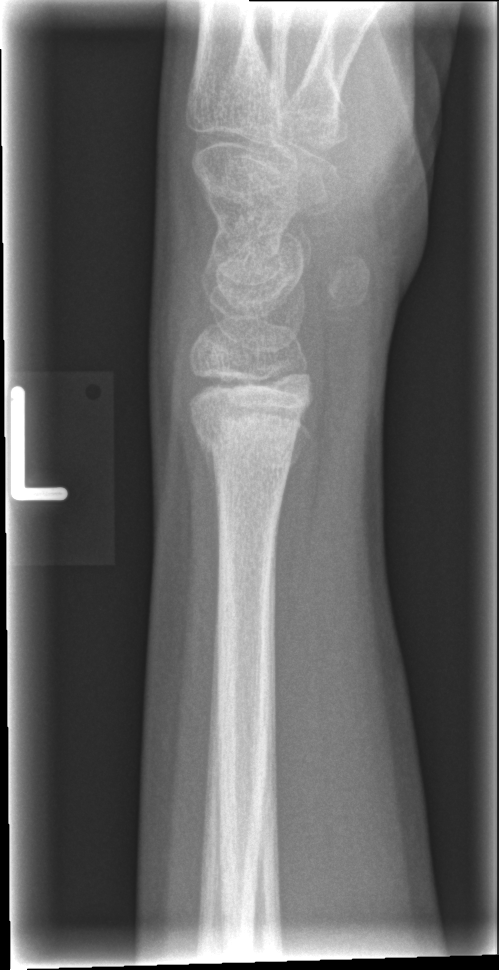
Lat view, L pediatric wrist radiograph, age 9.9 y, girl, follow-up study:
Reduced bone mineral density. Bone fracture identified at (left=183, top=393, right=312, bottom=482).